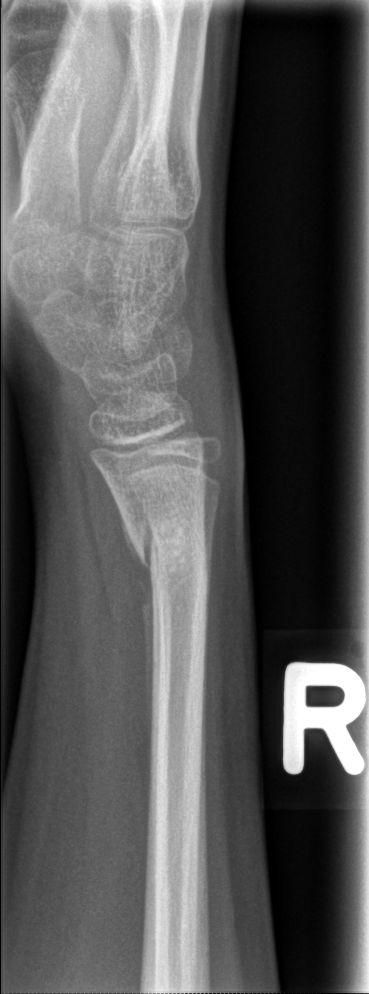
Lateral, right wrist plain film, 9.9-year-old female.
Periosteal new bone identified at (116, 500, 155, 749).
One fracture at (122, 512, 212, 599).